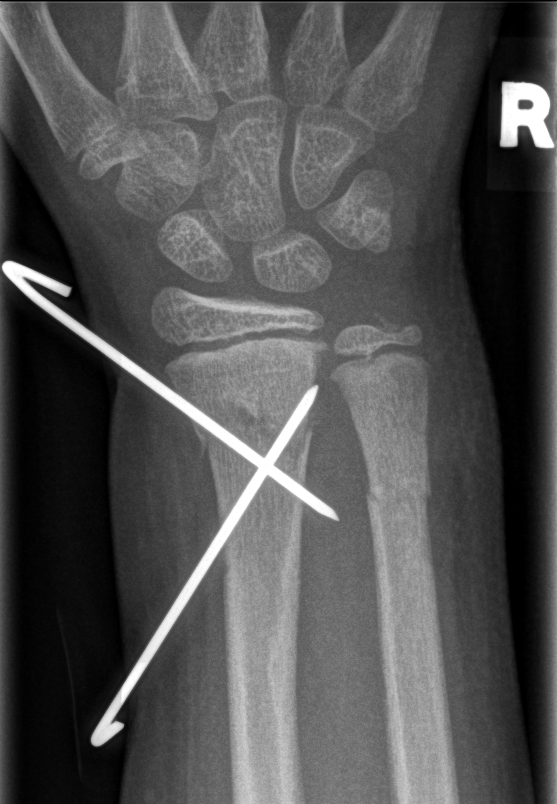
Right wrist radiograph; frontal view; follow-up; detector: Siemens
(boxes as x1,y1,x2,y2 (top-left / bottom-right, pixel units))
osteopenia = present
metal = bbox(1, 260, 338, 750)
AO classification = 23-M/3.1; 23u-E/7
Fx = bbox(192, 392, 316, 463), bbox(361, 302, 426, 351), bbox(363, 473, 434, 517)